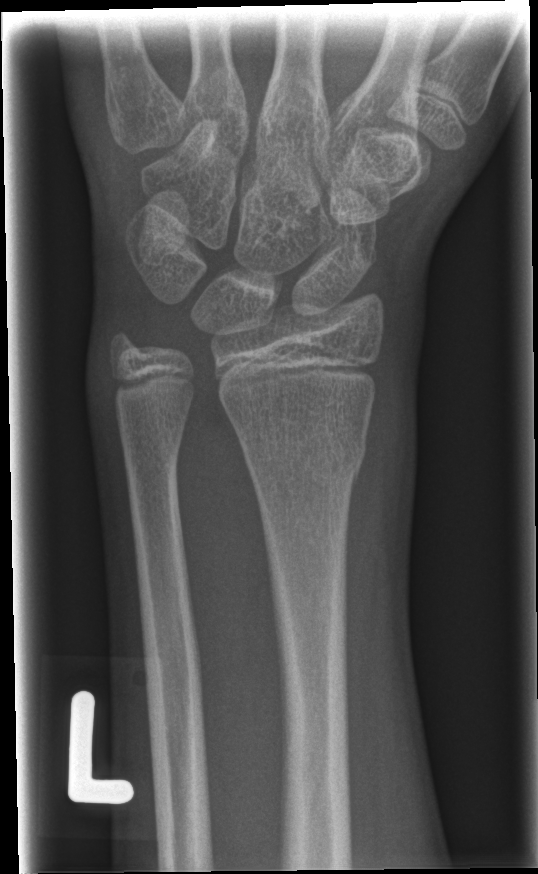
Left wrist plain film · frontal · index exam · 538 by 874 pixels:
{
  "_coords": "boxes as x1,y1,x2,y2 (top-left / bottom-right, pixel units)",
  "ao": "23r-M/2.1",
  "fracture": "1 @ (left=242, top=436, right=370, bottom=487)"
}